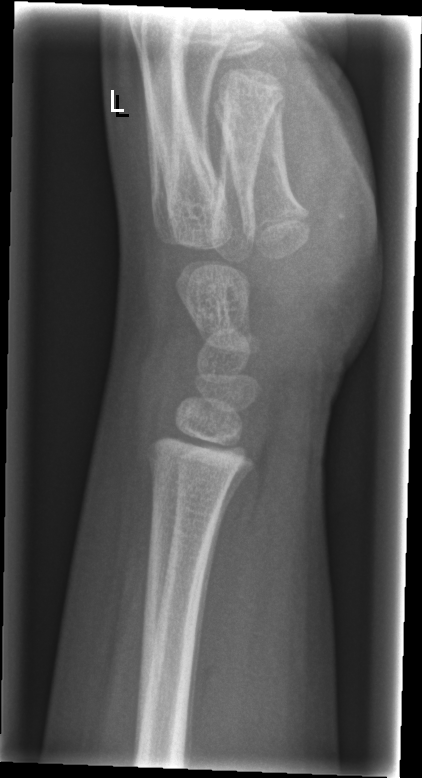

Lat projection; Lt pediatric wrist radiograph; 5.4-year-old female:
{"fracture": "none labeled"}